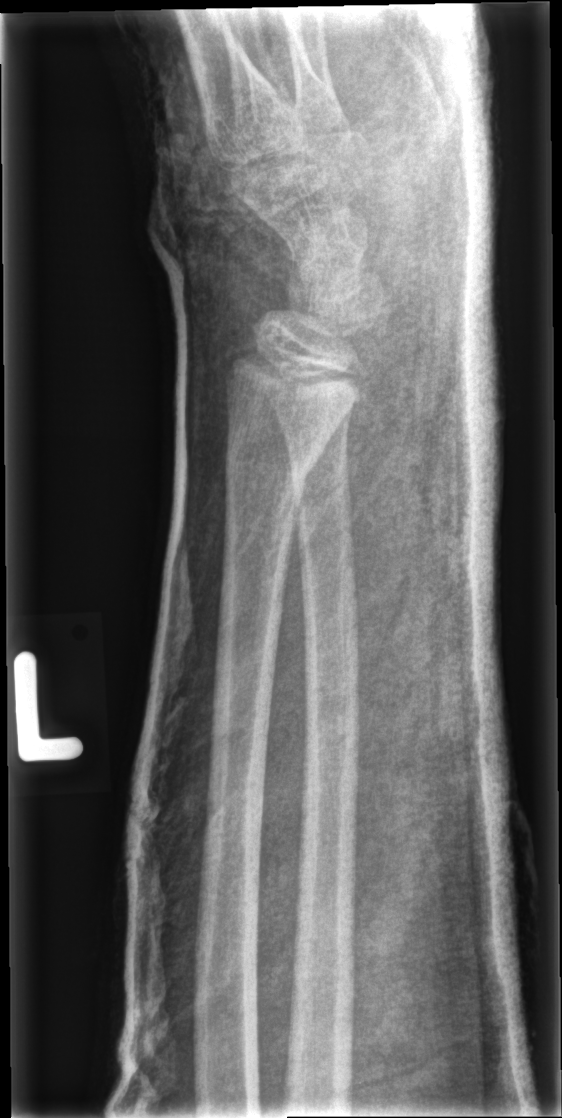 Left wrist XR; lat view; imaged through cast; image size 562x1118:
FINDINGS — AO code 23r-M/3.1. One bone fracture at (left=224, top=426, right=322, bottom=493).